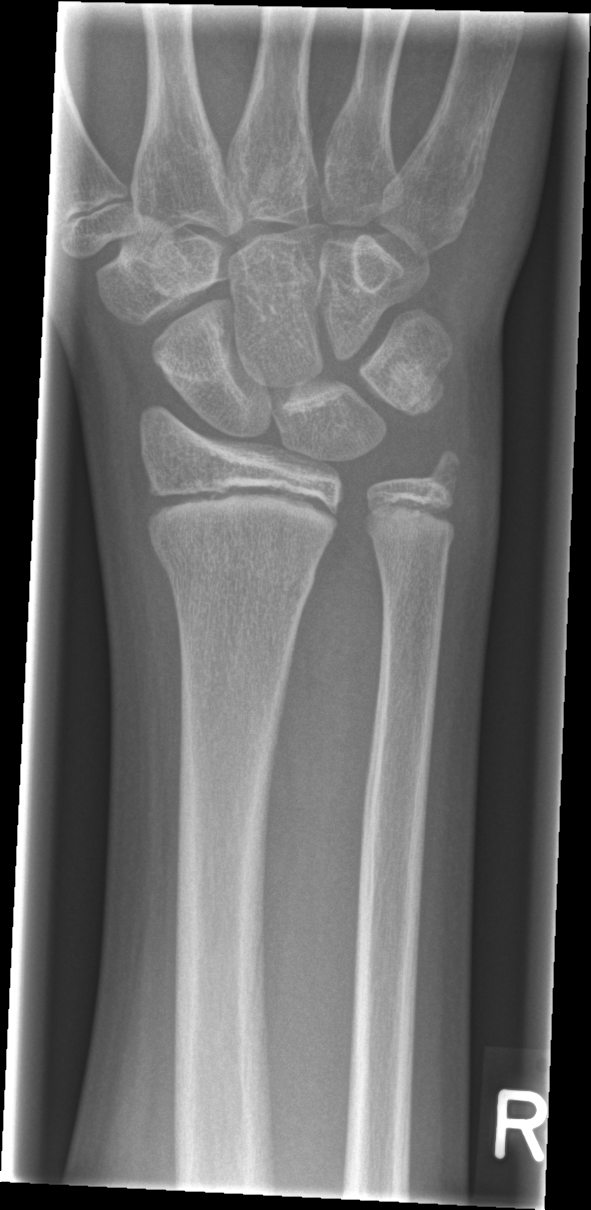
Right wrist plain film, AP, pediatric patient (male, age 13.8), acquired on Siemens
bone fracture = (153, 529, 321, 609) (419, 444, 472, 503)
AO code = 23r-M/3.1; 23u-E/7